Lt pediatric wrist radiograph, 11.6-year-old male, detector: Siemens —

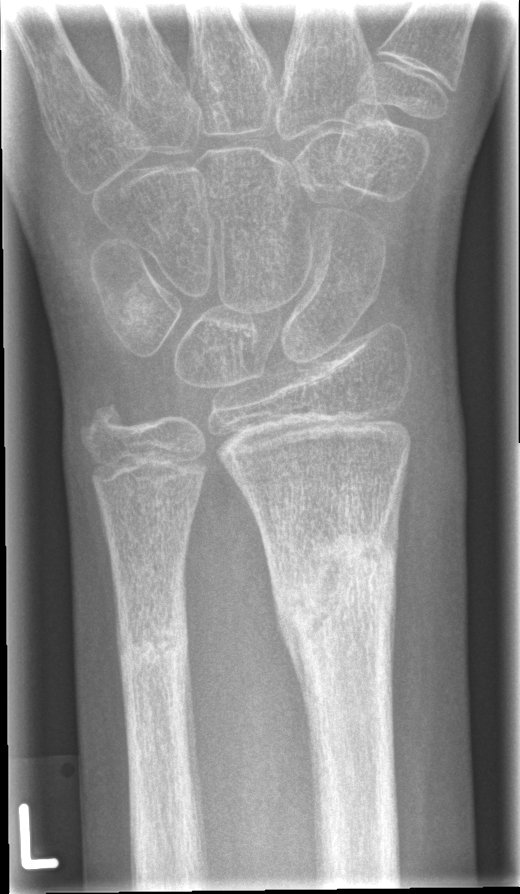

AO classification: 23-M/3.1; 23u-E/7
Periosteal thickening: 3 @ bbox(184, 641, 209, 872) bbox(275, 589, 311, 741) bbox(378, 454, 409, 574)
Fx: bbox(272, 529, 401, 675); bbox(110, 609, 192, 670); bbox(75, 391, 135, 448)